PA/AP view; right wrist radiograph; age 6.9 y, female. 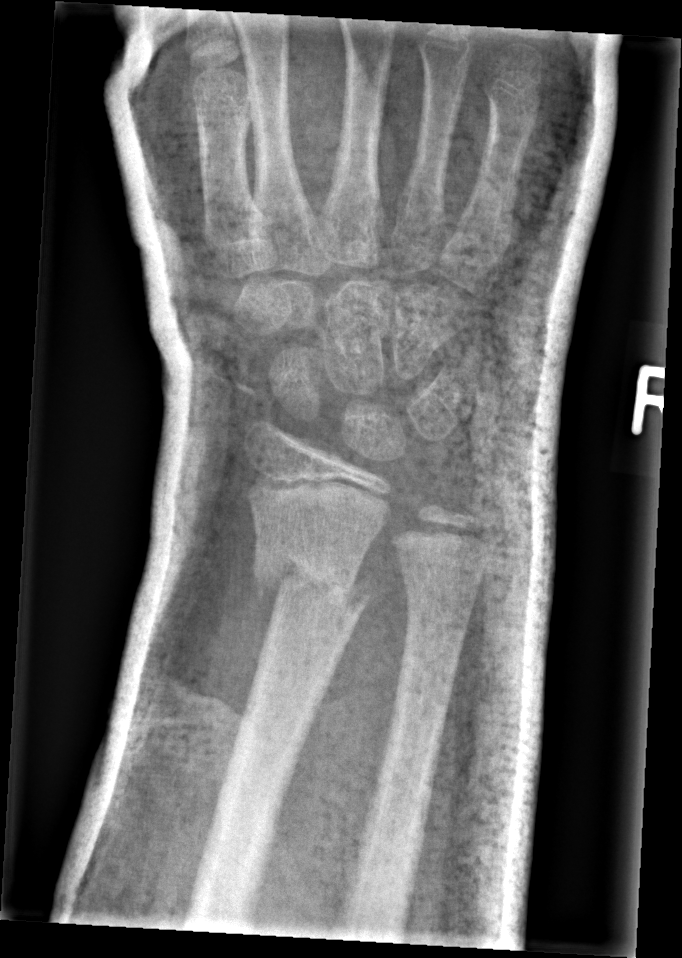
Findings: AO/OTA classification: 23r-M/3.1; 23u-M/2.1. One Fx at <247,544>-<377,621>.